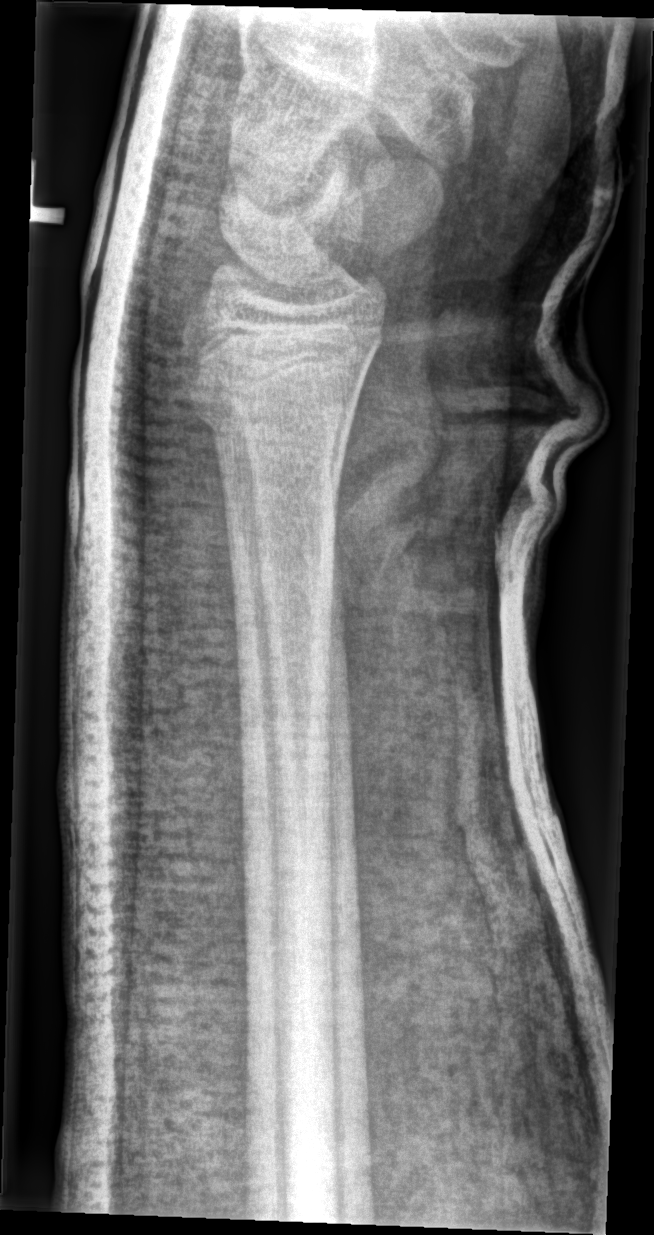
L pediatric wrist radiograph; lateral view; boy, 14.6 yo; acquired on Siemens —
Fracture identified at (left=184, top=343, right=366, bottom=439). AO/OTA classification: 23r-M/3.1; 23u-E/7.